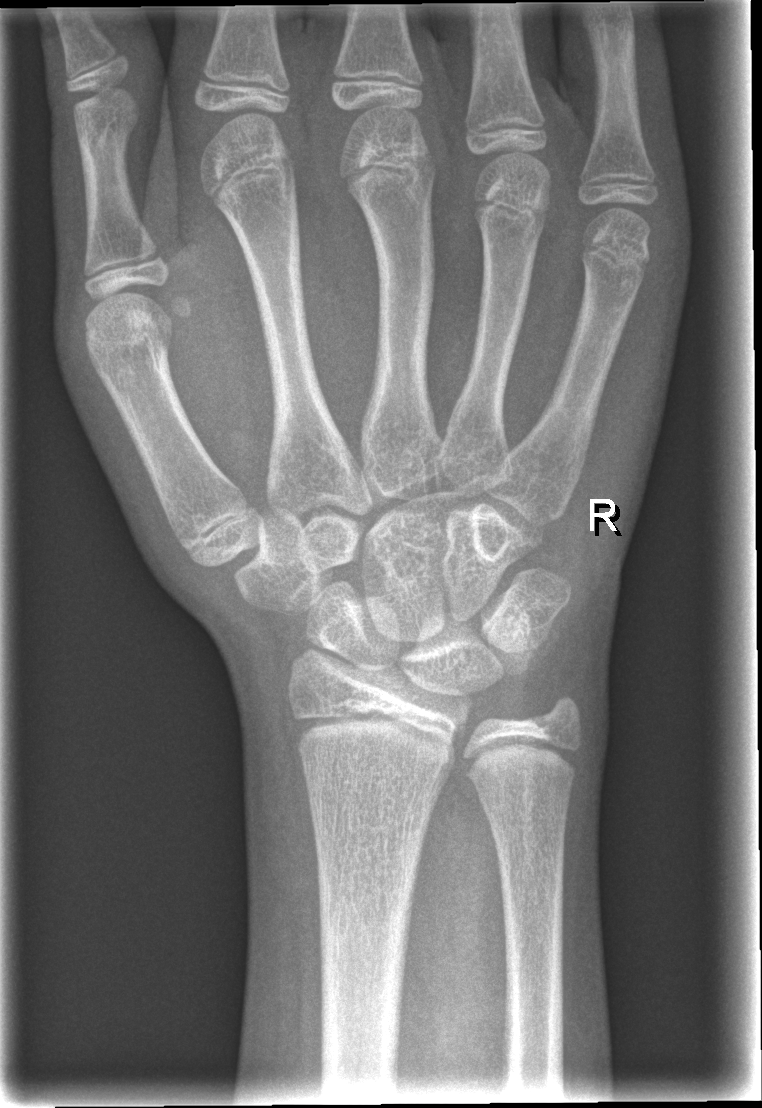

Posteroanterior projection · right wrist X-ray · pediatric patient (female, age 11.1).
Findings: Fx: none.